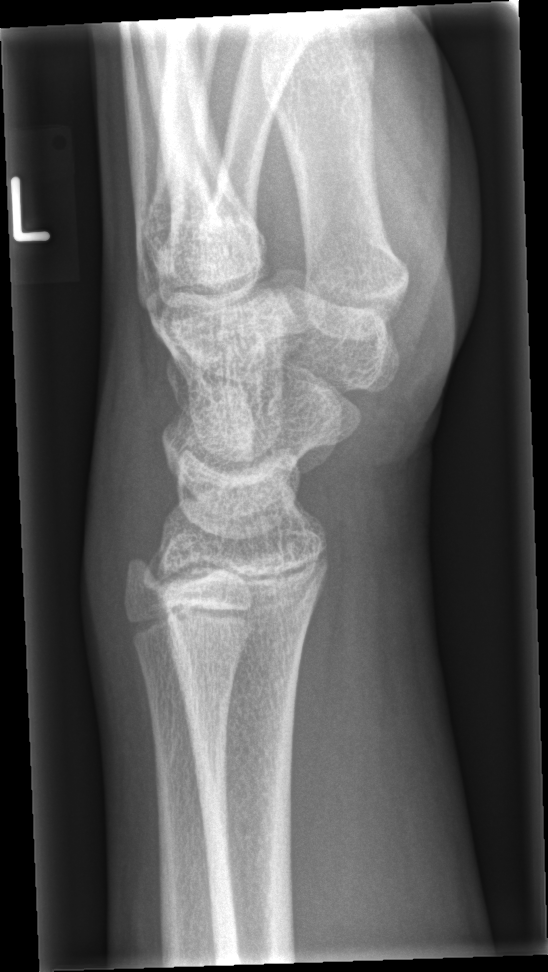

L pediatric wrist radiograph · lateral projection · initial study · acquired on Siemens
Q: Is there a fracture?
A: No Fx annotated